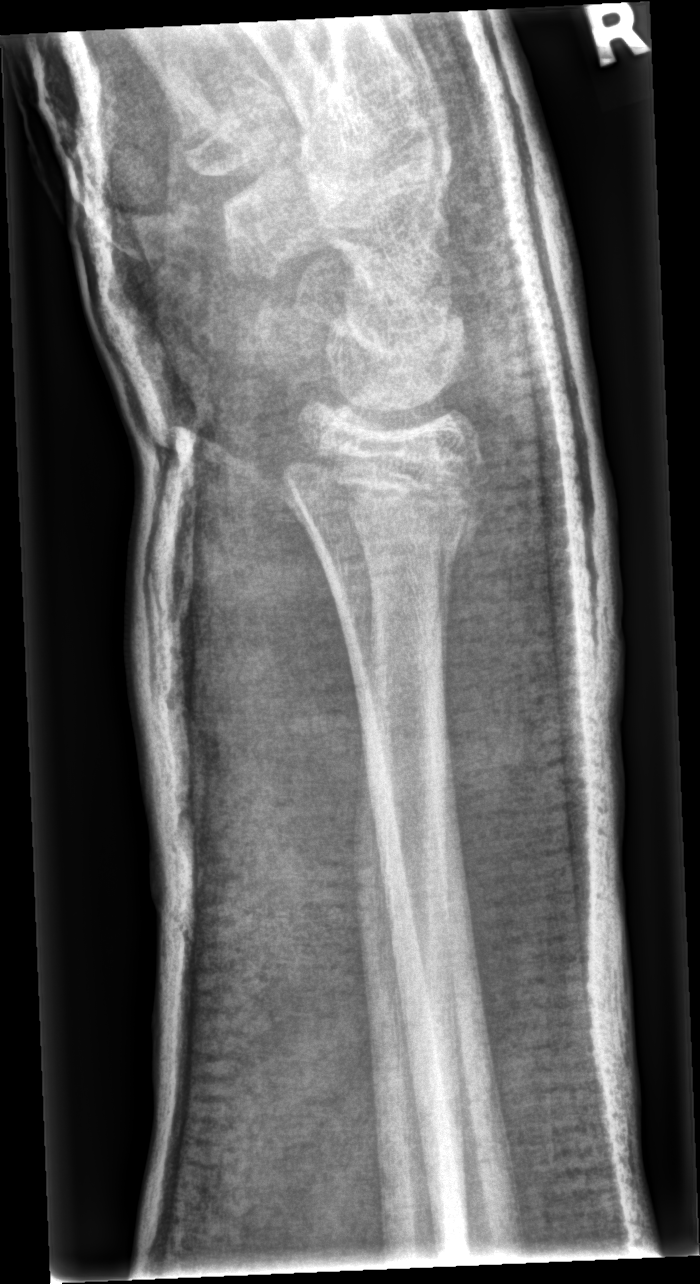

Lat | Rt wrist radiograph | age 16.2 y, male | cast in situ | image size 700x1284:
{
  "fracture": "1 @ [x1=280, y1=436, x2=500, y2=586]"
}